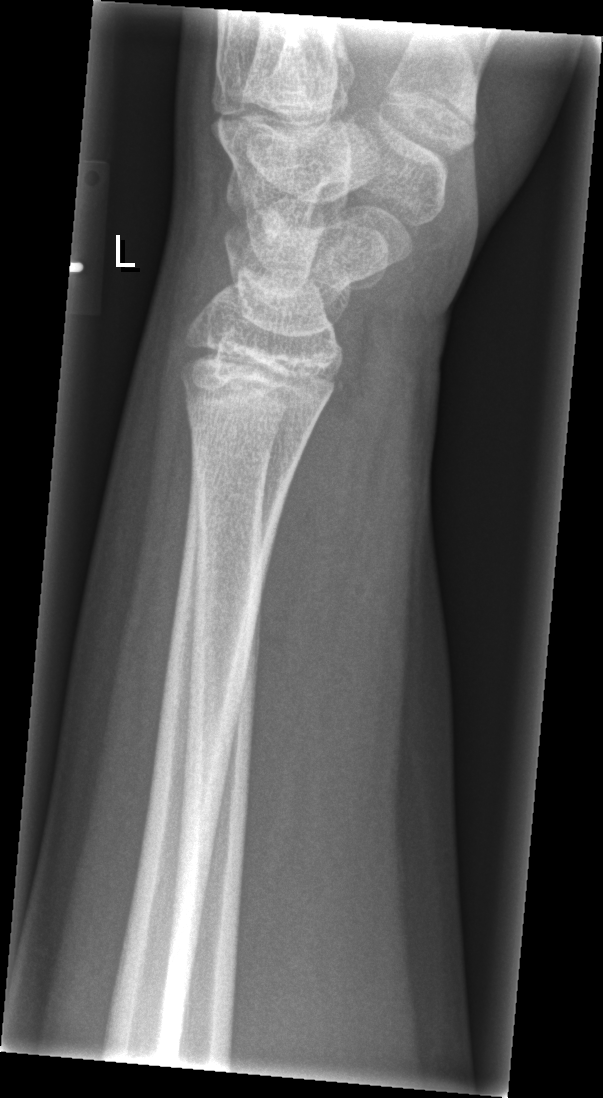
Lateral projection · left plain radiograph of the wrist · age 12.4 y, male
Findings: One pronator quadratus fat-pad sign at [246, 392, 364, 795]. Fx — [177, 375, 324, 453]. AO code 23r-M/2.1.